Lateral; right wrist XR; boy, 17.1 yo; subsequent exam; 85.7 mm image width.

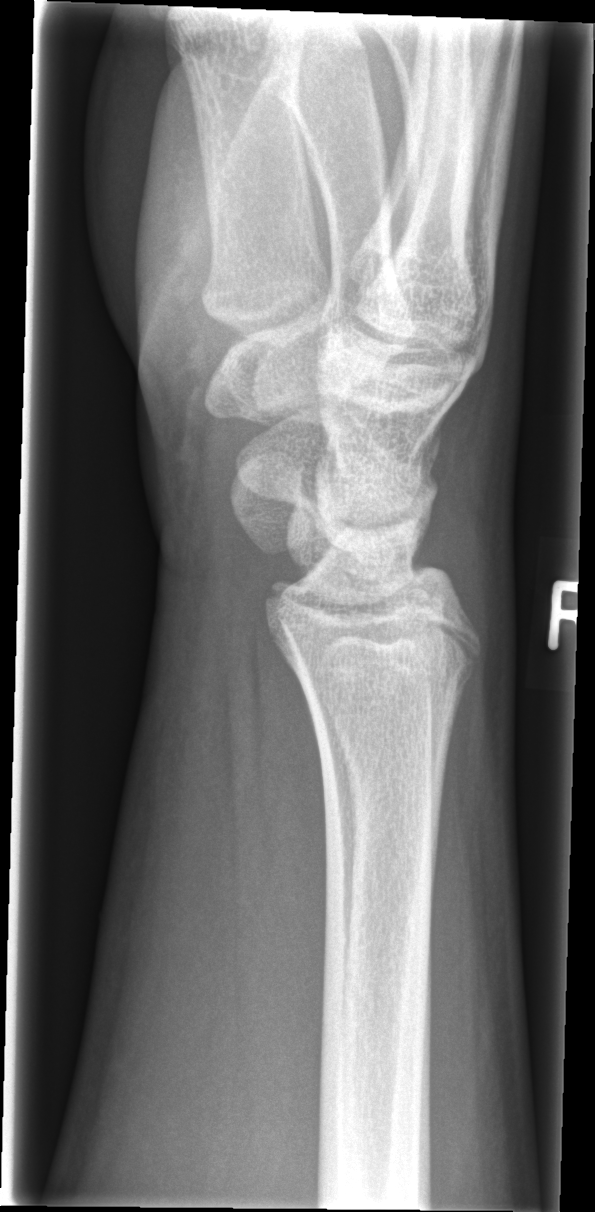 Fx: 1 @ [x1=293, y1=646, x2=485, y2=709]
AO code: 23r-M/2.1